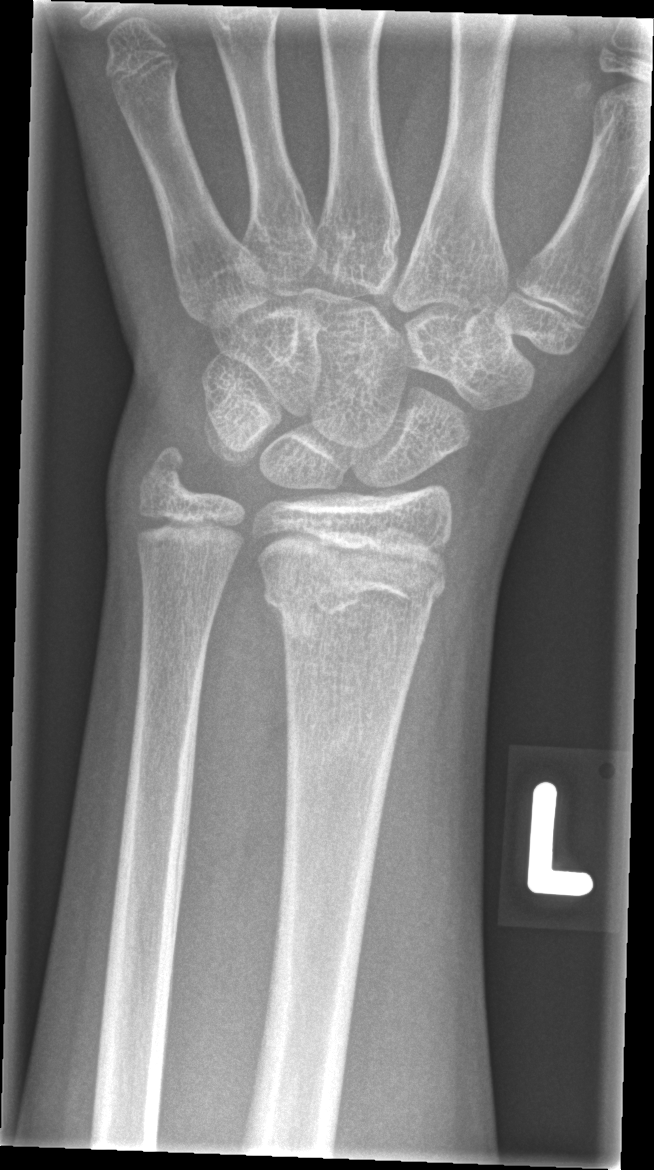 PA · Lt plain radiograph of the wrist · 94.2 mm image width · image size 654x1170.
Boxes as x1,y1,x2,y2 (top-left / bottom-right, pixel units). Bone fracture identified at 250,525,451,640; 133,441,194,504.